Lat view; Lt wrist XR; initial study —

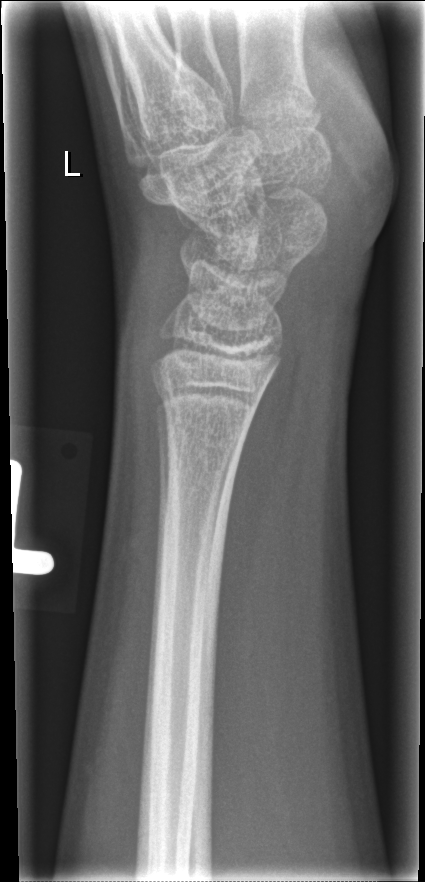

Q: AO code?
A: Fracture classified AO/OTA 23r-M/2.1
Q: Any fracture seen?
A: Fracture — (152, 374, 263, 428)